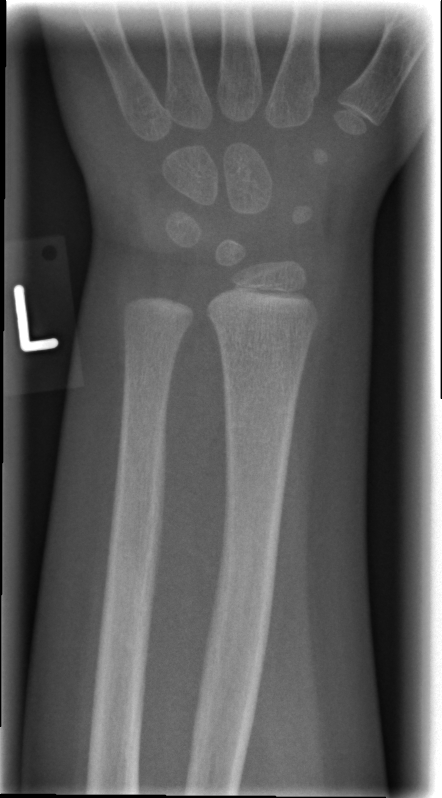 PA/AP, L wrist XR, 3.2-year-old girl, index exam, 63.6 mm image width, image size 442x798:
FINDINGS: No fracture bounding box.